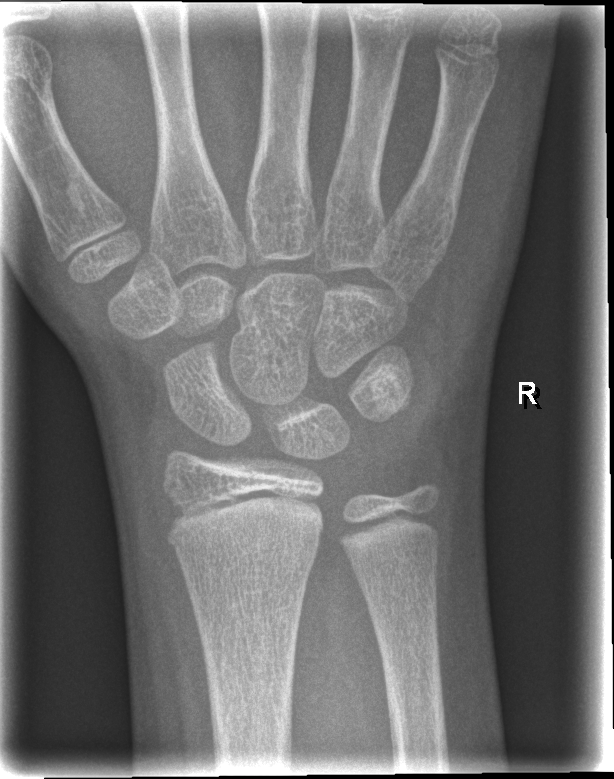 Frontal projection, right wrist plain film, pediatric patient (male, age 11), image width 88.4 mm.
• AO/OTA classification: 23r-M/2.1.
• Fracture present, but no bounding box because it is not clearly seen in this view.